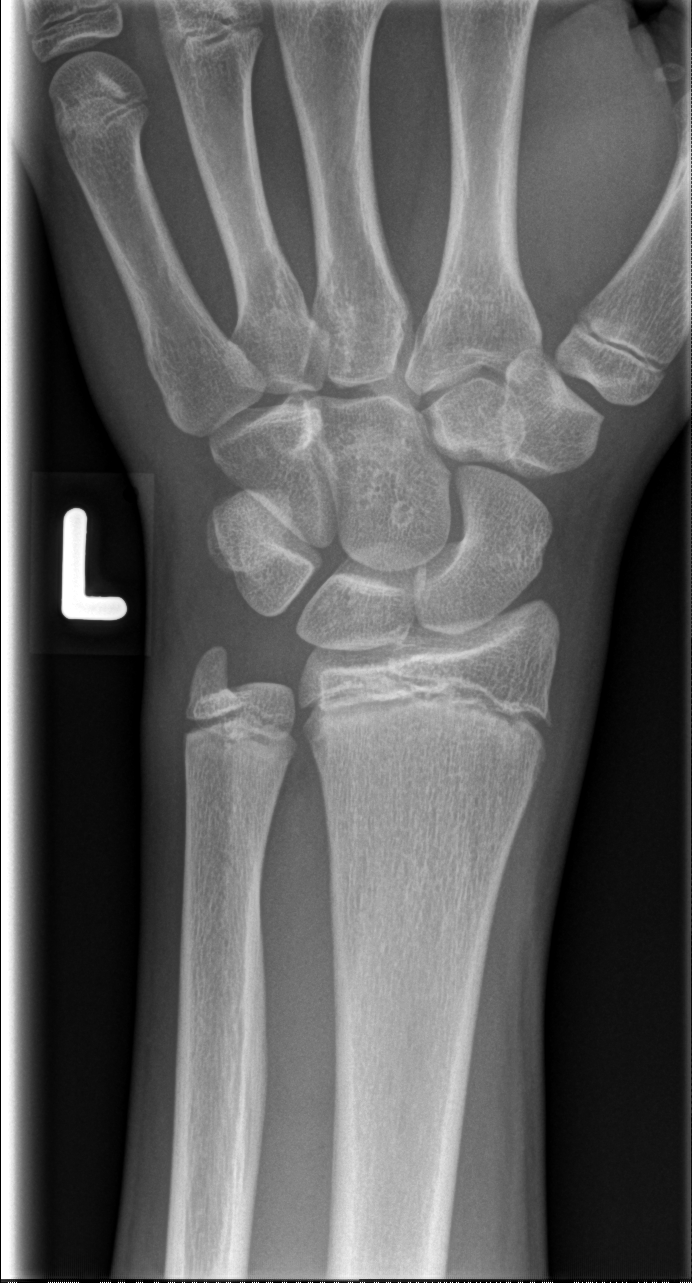

L wrist plain film; AP projection; age 16.7 y, boy; initial study; detector: Siemens; 692 by 1283 pixels —
Fracture: none labeled.